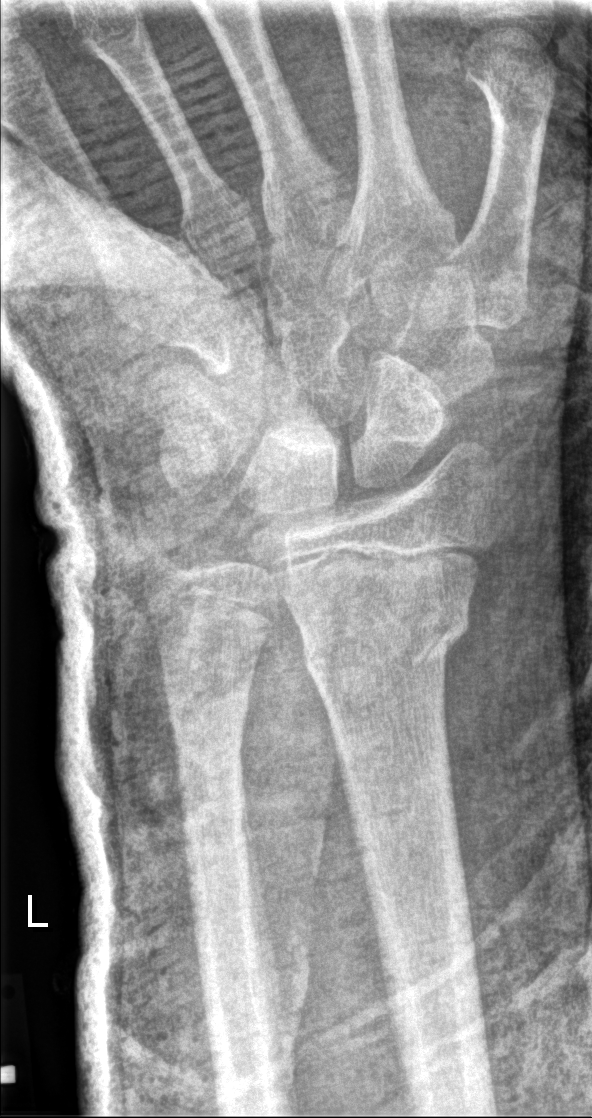

Left wrist X-ray | PA/AP | age 14.8 y, boy
Coordinates are [x1, y1, x2, y2] in image pixels. Bone fracture: (left=291, top=559, right=480, bottom=675) (left=156, top=657, right=262, bottom=729).